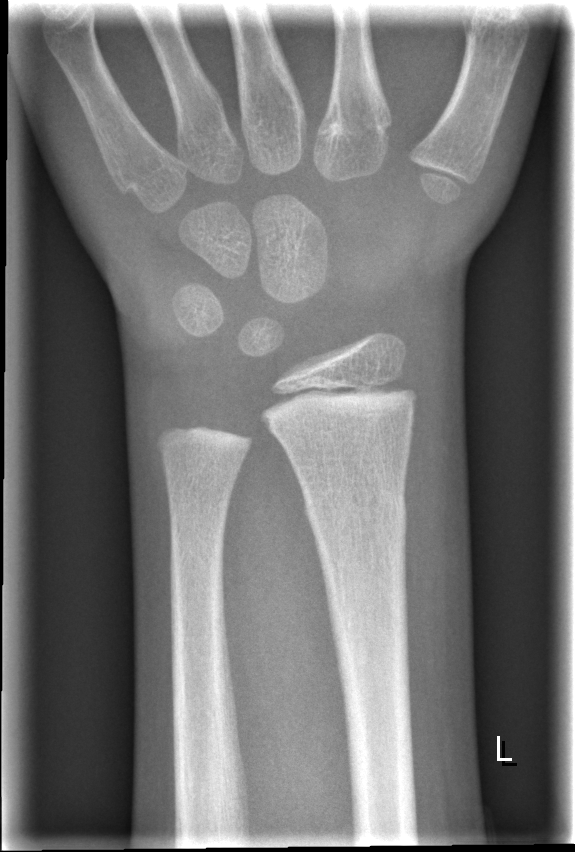

Lt wrist XR · AP
One Fx at 298 474 410 542.